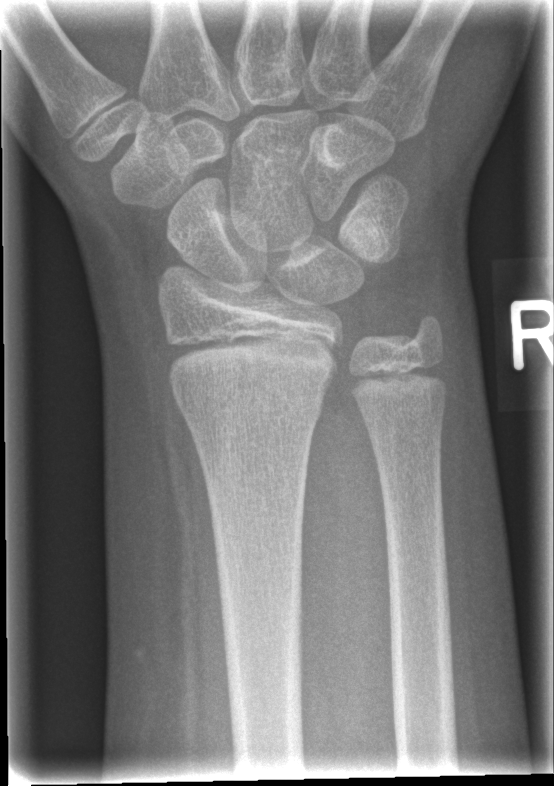

Posteroanterior projection | Rt pediatric wrist radiograph | initial study | image 79.8 mm wide | image size 554x786:
Bone fracture — (left=175, top=382, right=327, bottom=428). Fracture classified AO/OTA 23r-M/2.1.